Right wrist plain film | PA/AP | follow-up study | cast in situ | acquired on Siemens | image size 536x1113 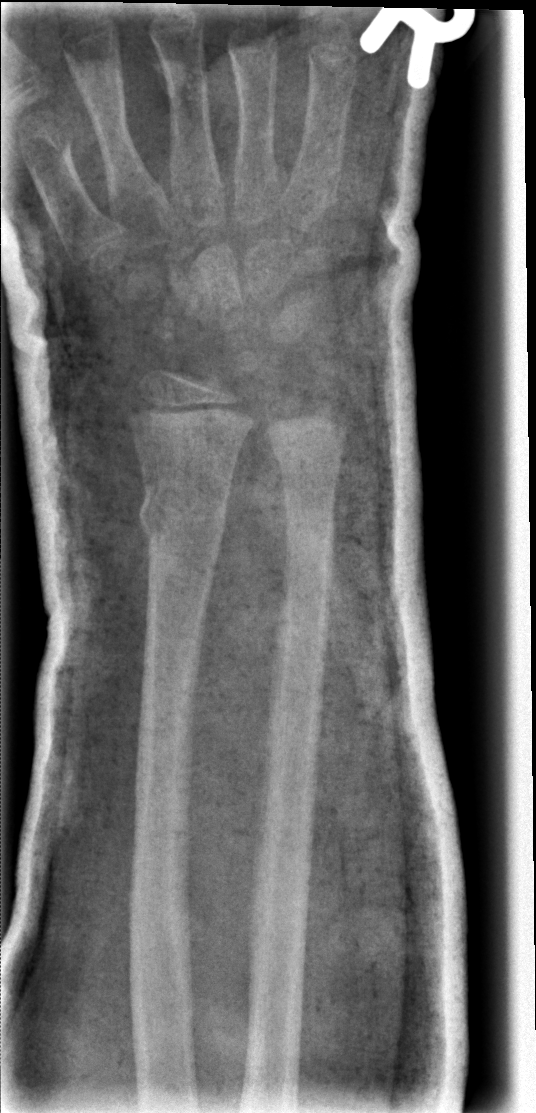

• Fracture classified AO/OTA 23-M/2.1.
• One Fx at <134,481>-<229,546>.